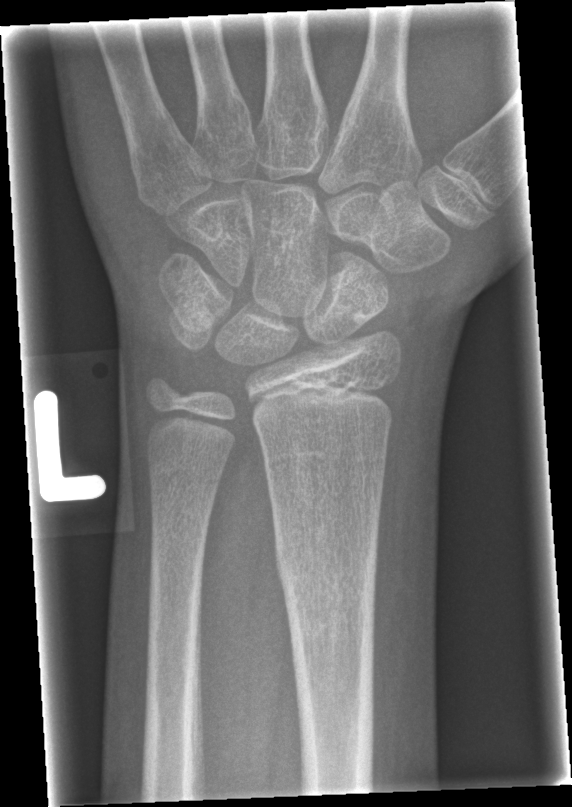 L wrist X-ray, AP, index exam:
FINDINGS — One fracture at [x1=271, y1=522, x2=383, y2=660].